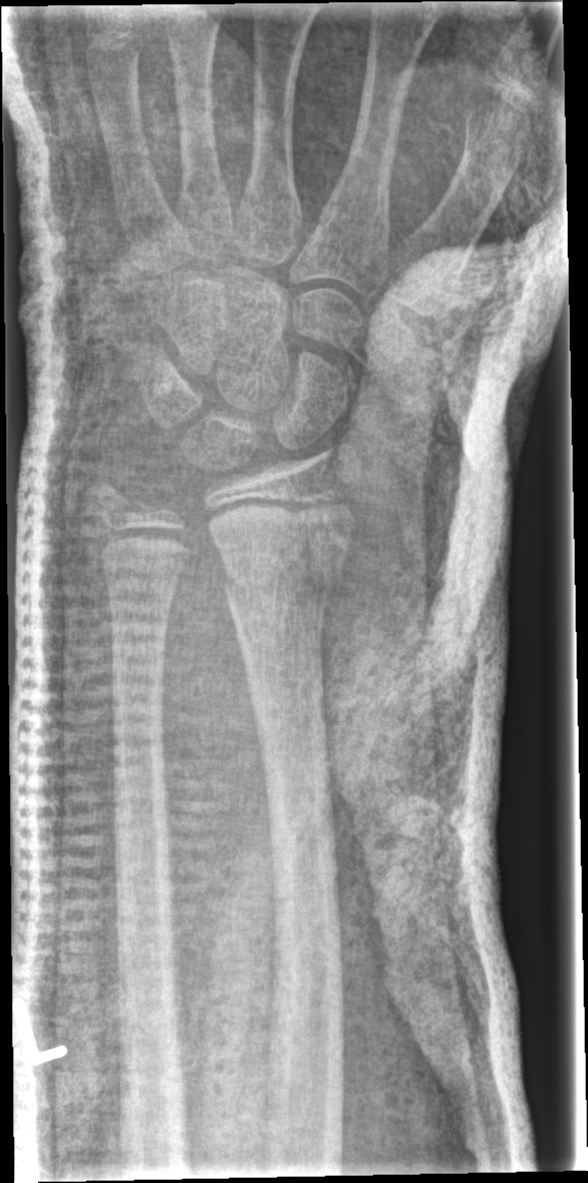

PA view; Lt pediatric wrist radiograph; pediatric patient (female, age 8.8); imaged through cast; detector: Siemens:
(boxes as x1,y1,x2,y2 (top-left / bottom-right, pixel units))
Q: Any fracture seen?
A: Two Fx at (left=217, top=547, right=347, bottom=618); (left=66, top=469, right=157, bottom=547)
Q: What is the AO/OTA classification?
A: Fracture classified AO/OTA 23r-M/3.1; 23u-E/7